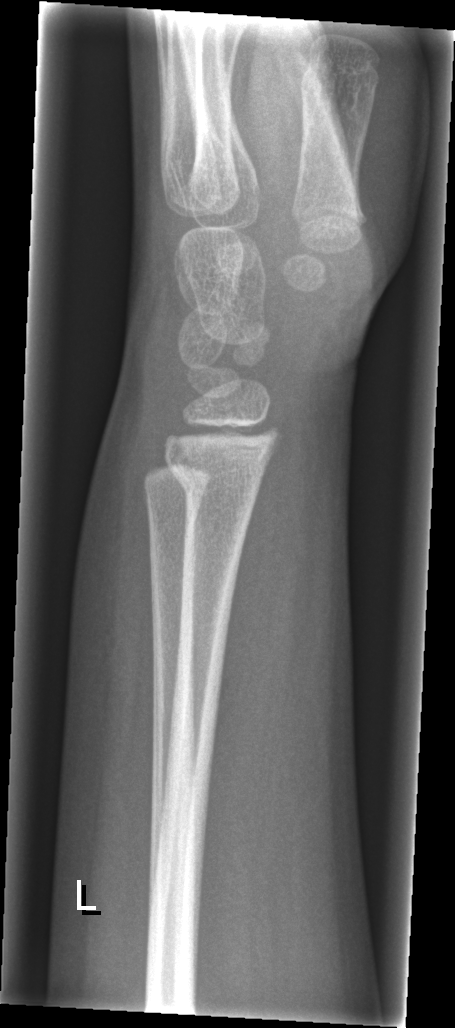

Lat; L wrist XR; subsequent exam.
• Pixel coordinates, top-left origin, xyxy.
• Fracture identified at <163,453>-<269,506> <140,485>-<206,541>.
• AO code 23-M/2.1.